R wrist XR · lat projection · boy, 17.5 yo —
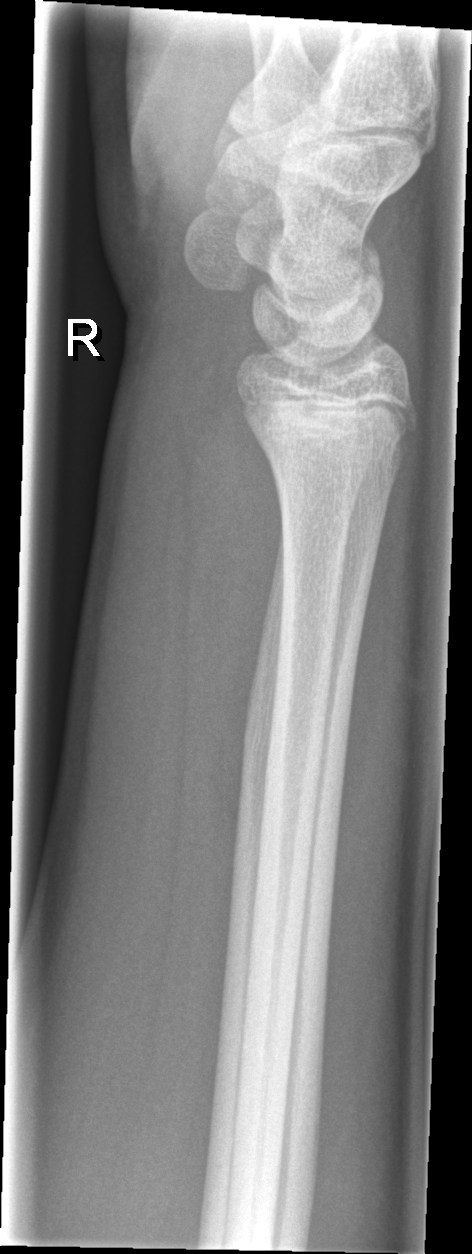

Bone fracture: none labeled